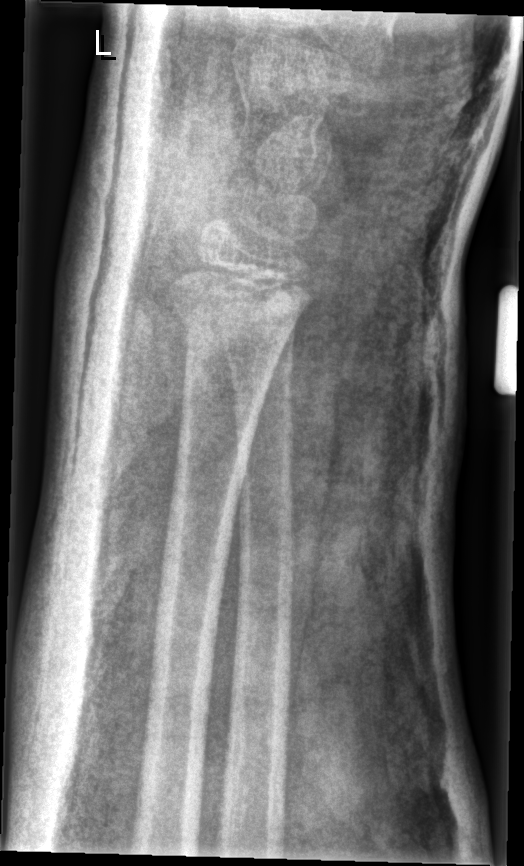 Left wrist radiograph · lateral · 10.5y M · follow-up study.
Fx identified at 163 260 306 357.